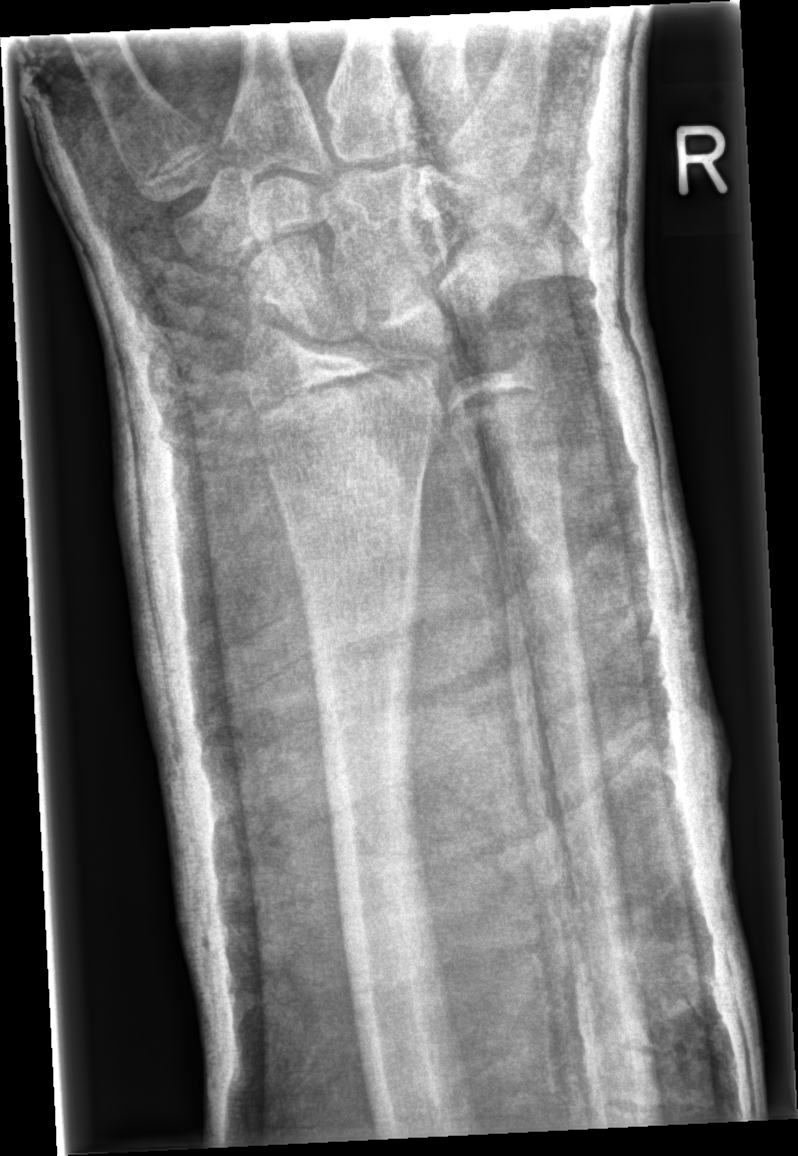
AP view · right plain radiograph of the wrist · pediatric patient (female, age 13.8) · subsequent exam · in cast
AO code 23r-E/2.1; 23u-E/7.
Fracture present, though not clearly seen in this view.